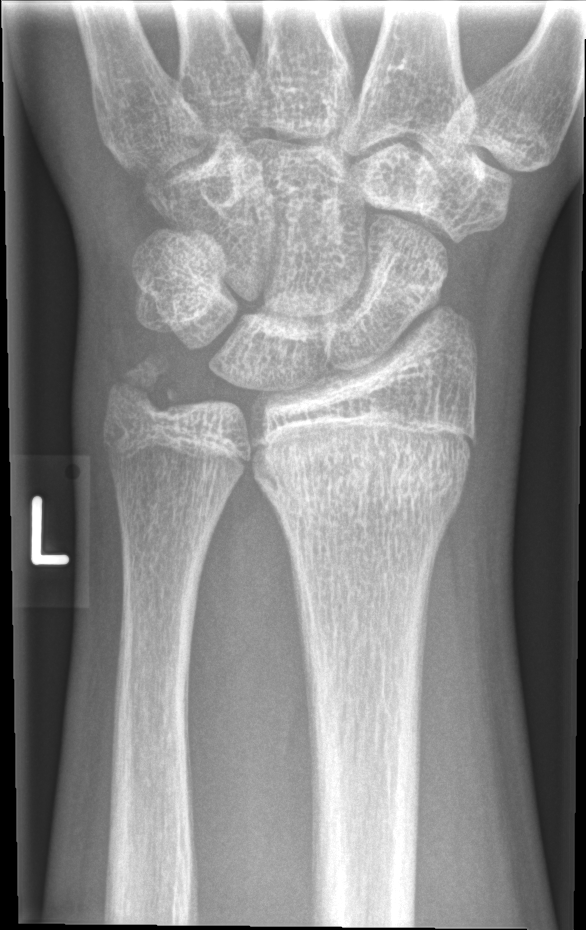
PA, left pediatric wrist radiograph.
Q: What is the AO/OTA classification?
A: AO code 23r-M/2.1; 23u-E/7
Q: Bone density?
A: Osteopenic
Q: Fracture present?
A: Bone fracture: 255 438 470 521; 102 351 179 420